Lt plain radiograph of the wrist; PA view; girl, 15.9 yo:

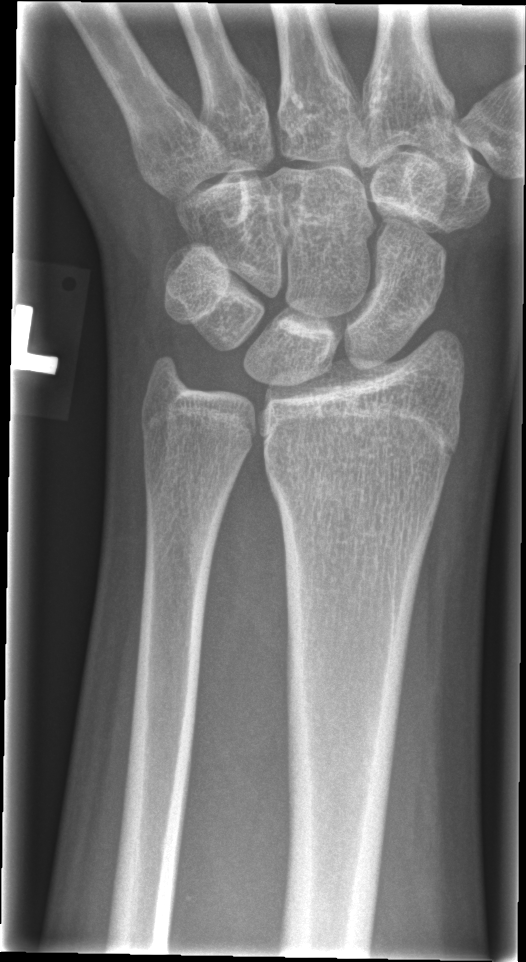 Fx = present but not clearly seen in this view
AO code = 23r-M/2.1